Rt pediatric wrist radiograph, lateral, age 3.6 y, girl.

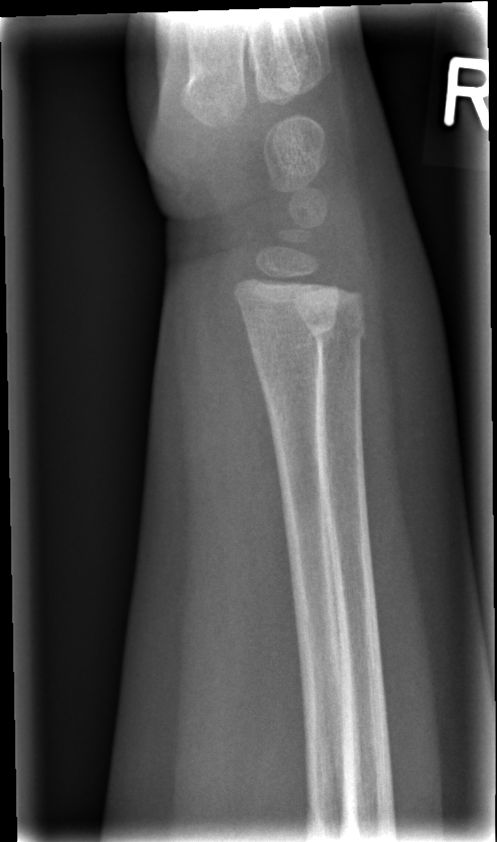
Findings: Fracture identified at 243 302 342 374; 304 308 371 358. Fracture classified AO/OTA 23-M/2.1.